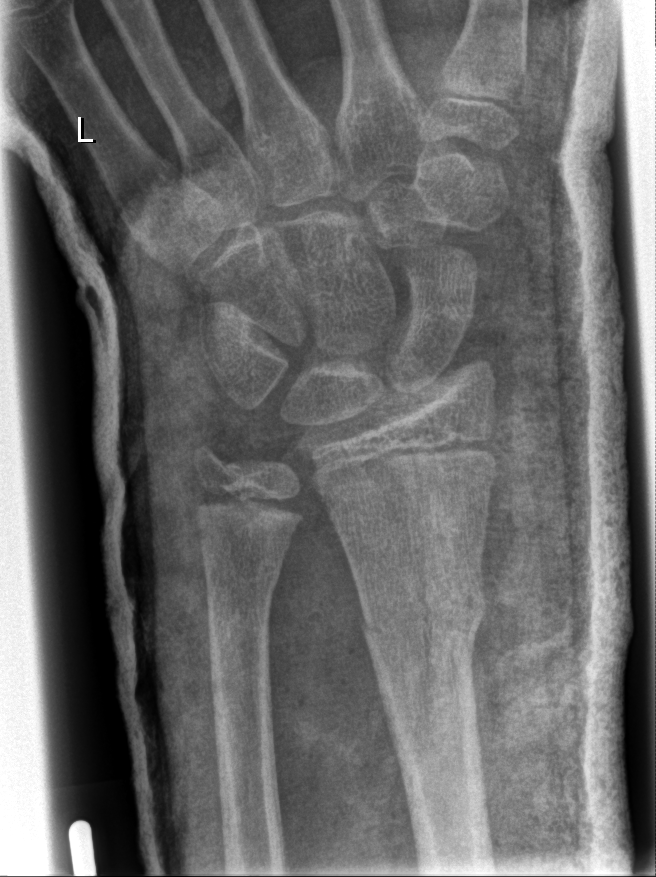
Left plain radiograph of the wrist, posteroanterior view, Siemens —
FINDINGS: (pixel coordinates, top-left origin, xyxy) AO/OTA classification: 23r-M/3.1; 23u-M/2.1. Two Fx at bbox(356, 569, 490, 651); bbox(201, 552, 288, 607).